Right pediatric wrist radiograph | lat projection | female, 8.6 yo — 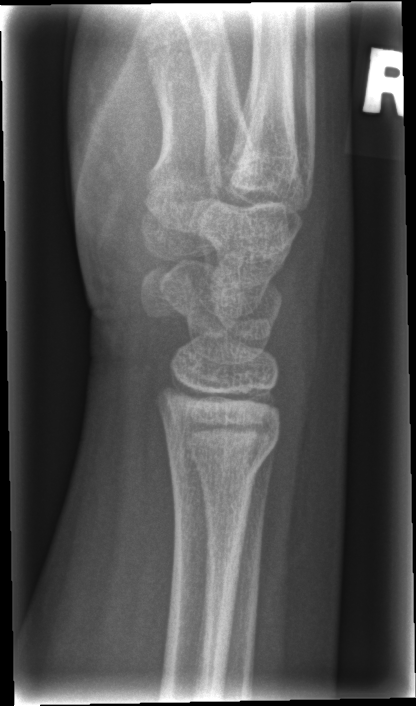
AO/OTA classification: 23r-M/2.1.
Fracture identified at 162,421,281,487.